Lat · left wrist radiograph · 12.9-year-old male — 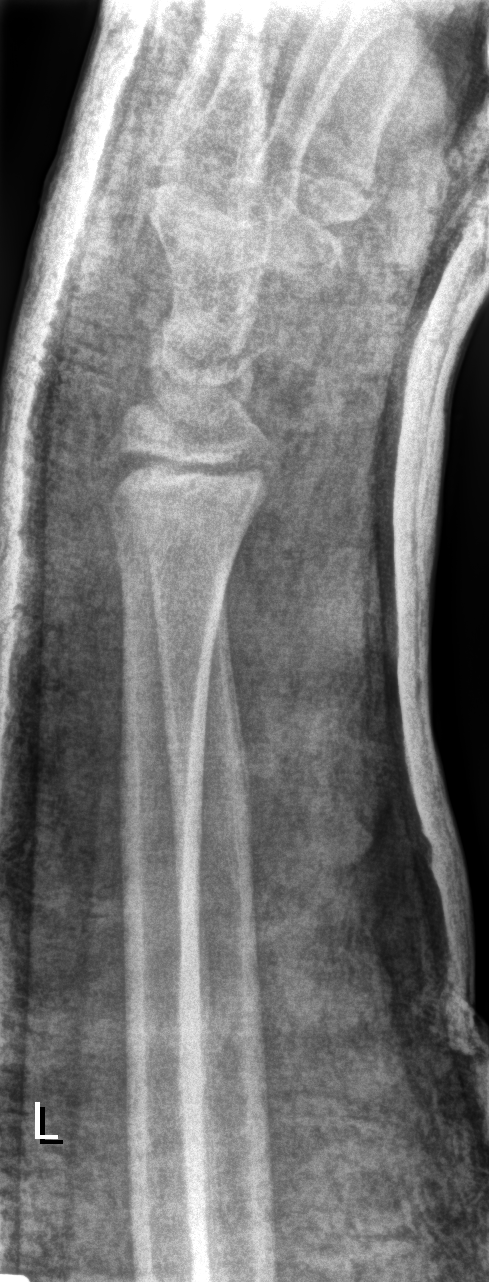

Pixel coordinates, top-left origin, xyxy. Fx: <104,441>-<283,524>.